L pediatric wrist radiograph · posteroanterior projection · 13.6-year-old boy · detector: Siemens · 603 x 1116 px —
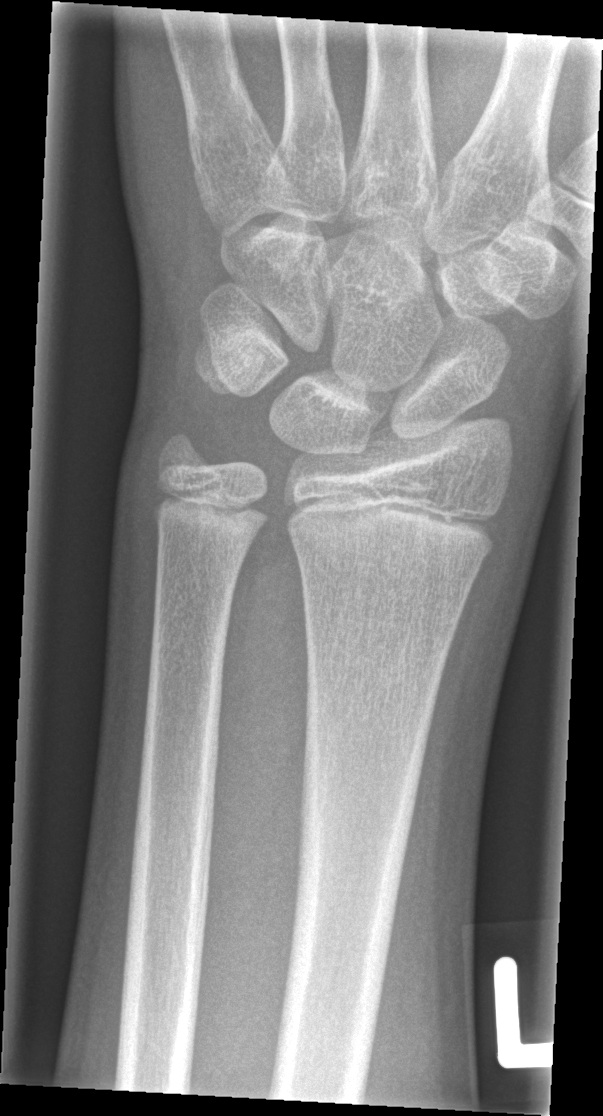

Fx = none labeled